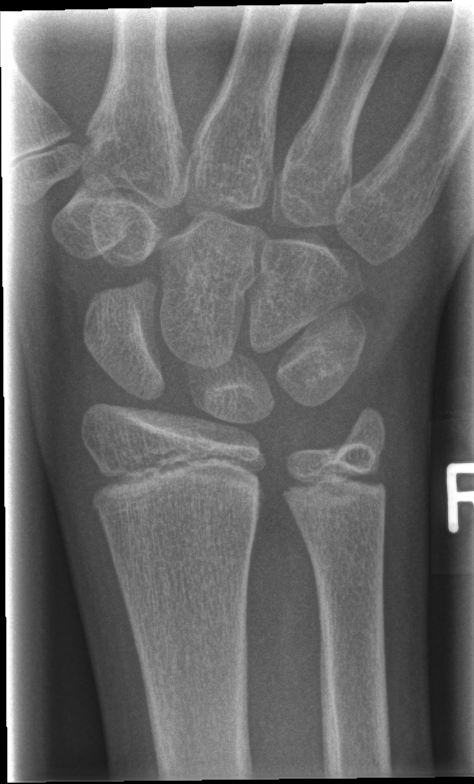

R pediatric wrist radiograph · AP · 11.2y M.
Fx: none.